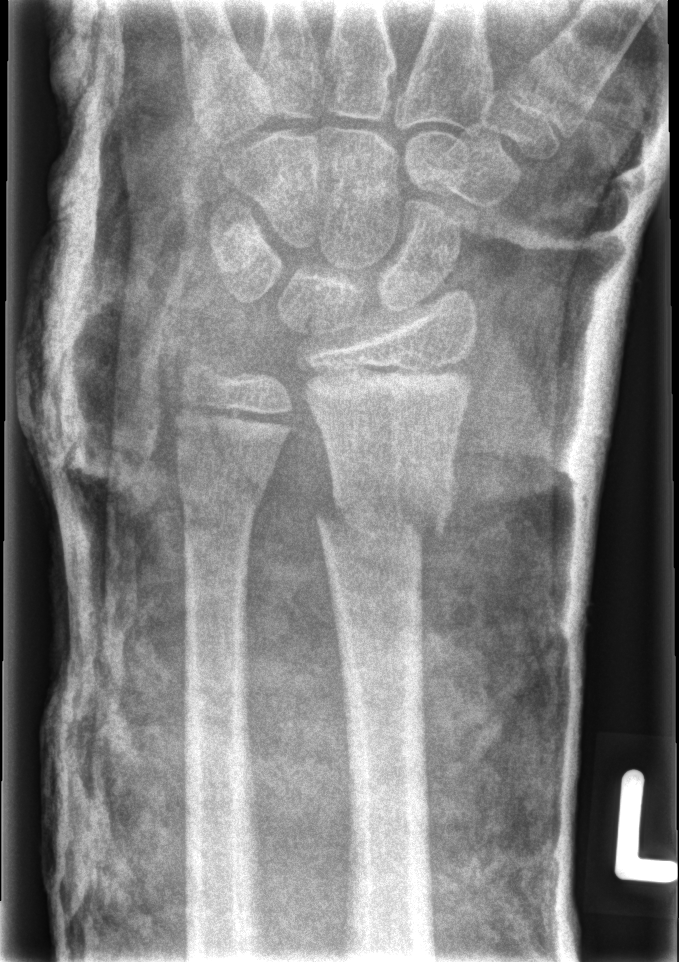
PA view · left wrist XR —
Two Fx at [311, 464, 456, 557] [174, 465, 271, 520].